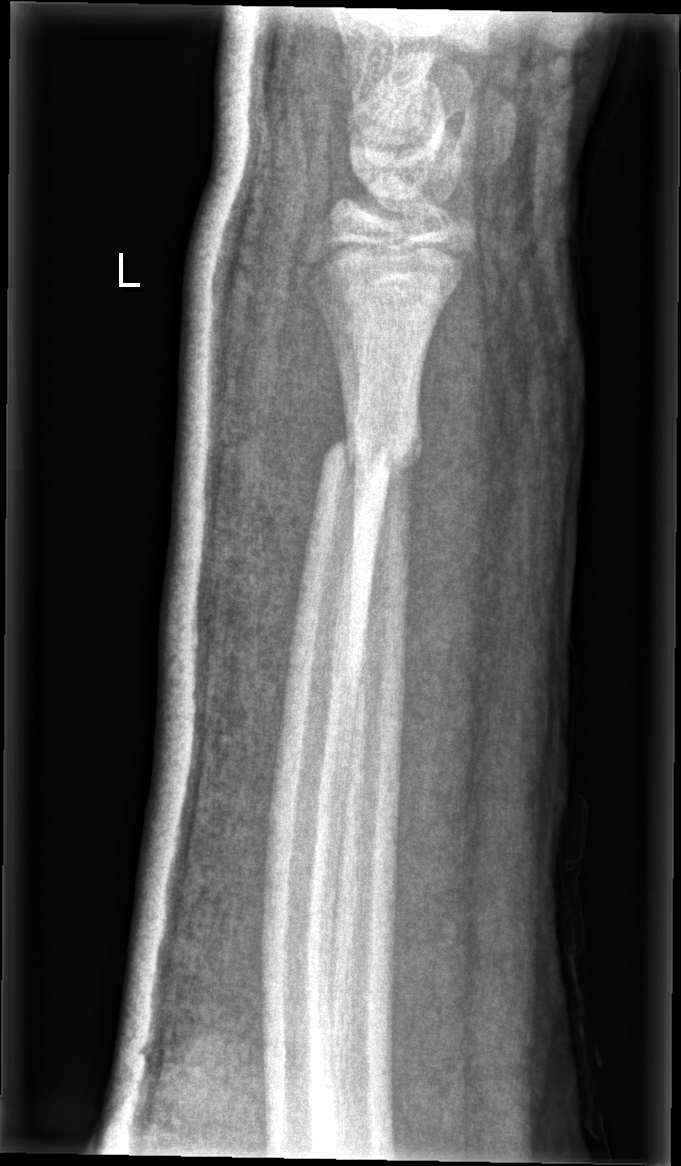
Left wrist radiograph, lat projection, pediatric patient (male, age 13.5), follow-up, 98.1 mm image width.
(boxes as x1,y1,x2,y2 (top-left / bottom-right, pixel units))
Q: Fracture present?
A: Fracture identified at bbox(320, 418, 429, 486)